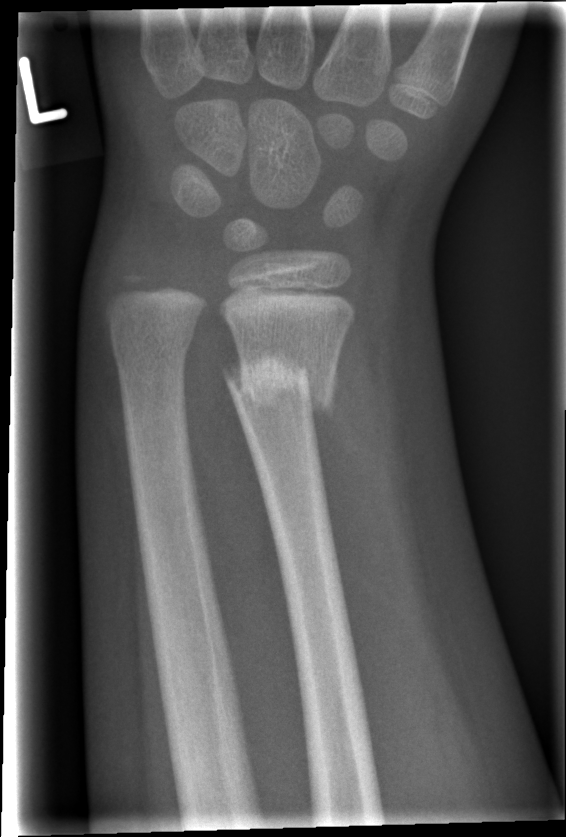

Lt plain radiograph of the wrist | AP | pediatric patient (girl, age 6.5):
Fracture classified AO/OTA 23r-M/3.1; 23u-M/2.1. Bone fracture: [220, 342, 338, 419]; [104, 322, 197, 366].